R wrist radiograph, lat, 3.7-year-old boy, 568x972

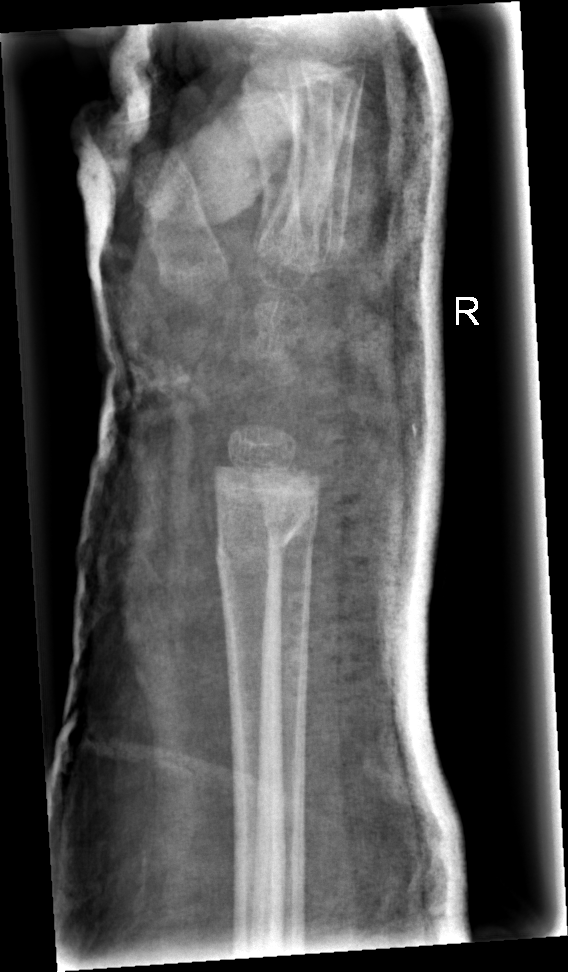

AO/OTA classification: 23r-M/3.1; 23u-M/2.1. Fx — bbox(208, 486, 316, 576).